Left wrist radiograph, lat projection, detector: Siemens — 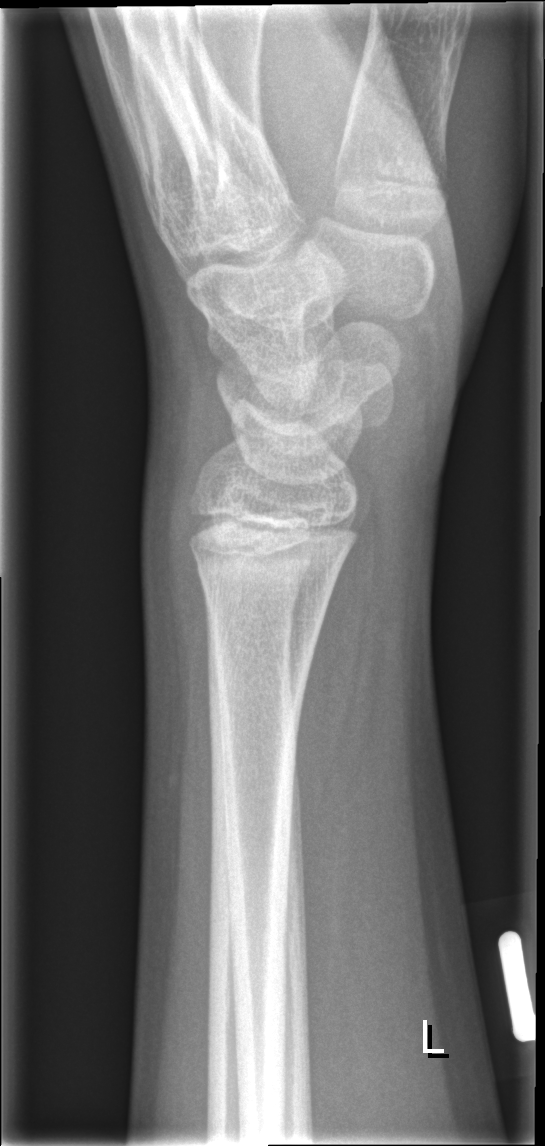
- Fx: none.